Frontal view · right pediatric wrist radiograph · pediatric patient (girl, age 12.7) · image width 80.2 mm:

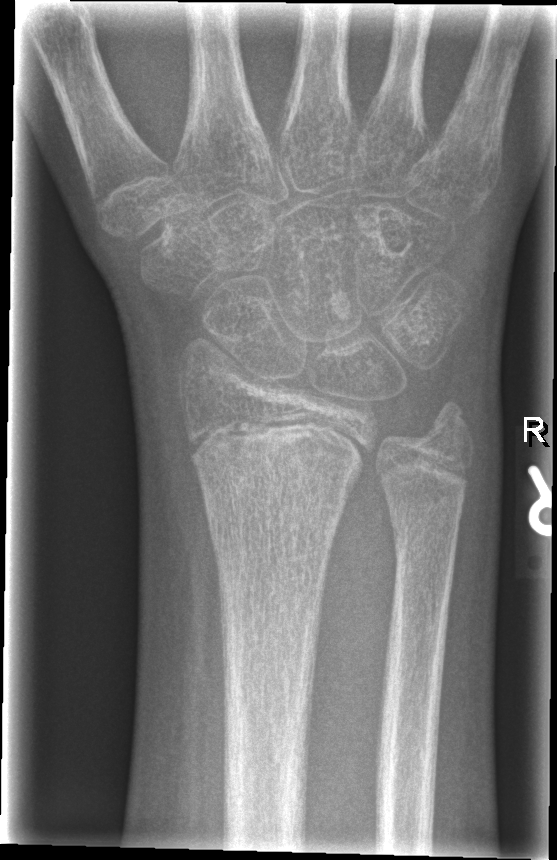
FINDINGS — Bone fracture identified at 422,393,479,459. Decreased bone density (osteopenia). One focal bone lesion at 328,289,355,324.